Right wrist radiograph · lat projection · pediatric patient (female, age 6.3) · 51.0 mm image width.

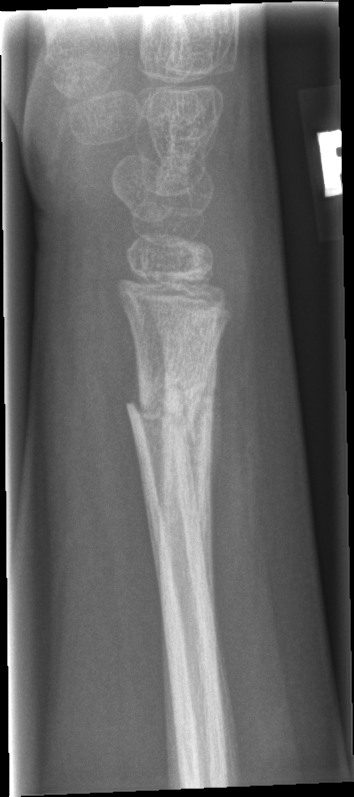
- Osteopenic.
- Fx — (left=125, top=367, right=220, bottom=437).
- AO/OTA classification: 23r-M/3.1.